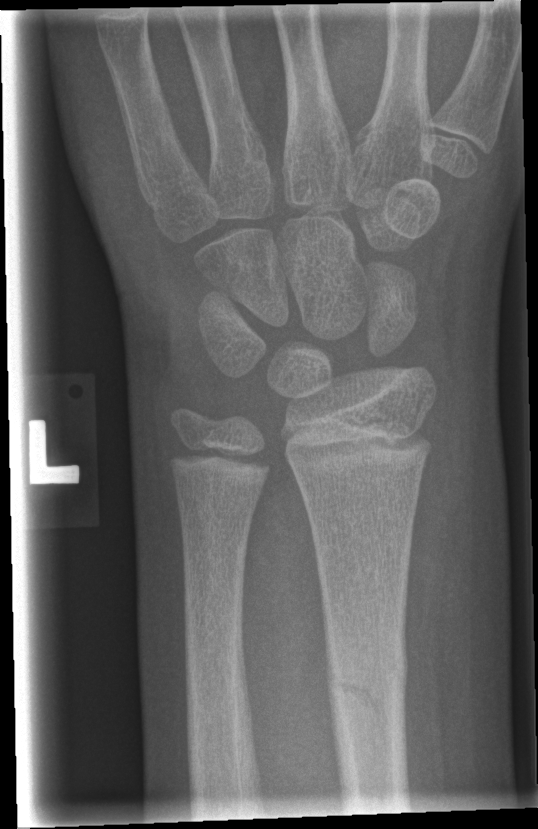

PA view; left wrist radiograph
* Bone fracture — (323, 640, 412, 742).
* AO/OTA classification: 22r-D/2.1.